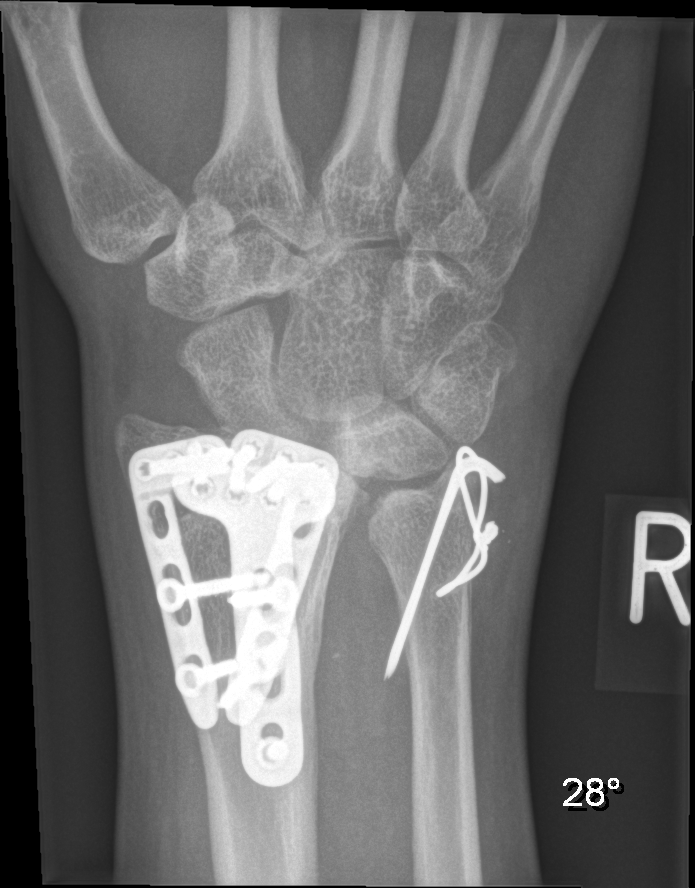
Right wrist plain radiograph of the wrist | AP view | 16.6-year-old male | subsequent exam | image width 100.1 mm | 695x888 —
Metallic hardware: 126,428,342,791 | 382,443,509,684. No fracture labeled.